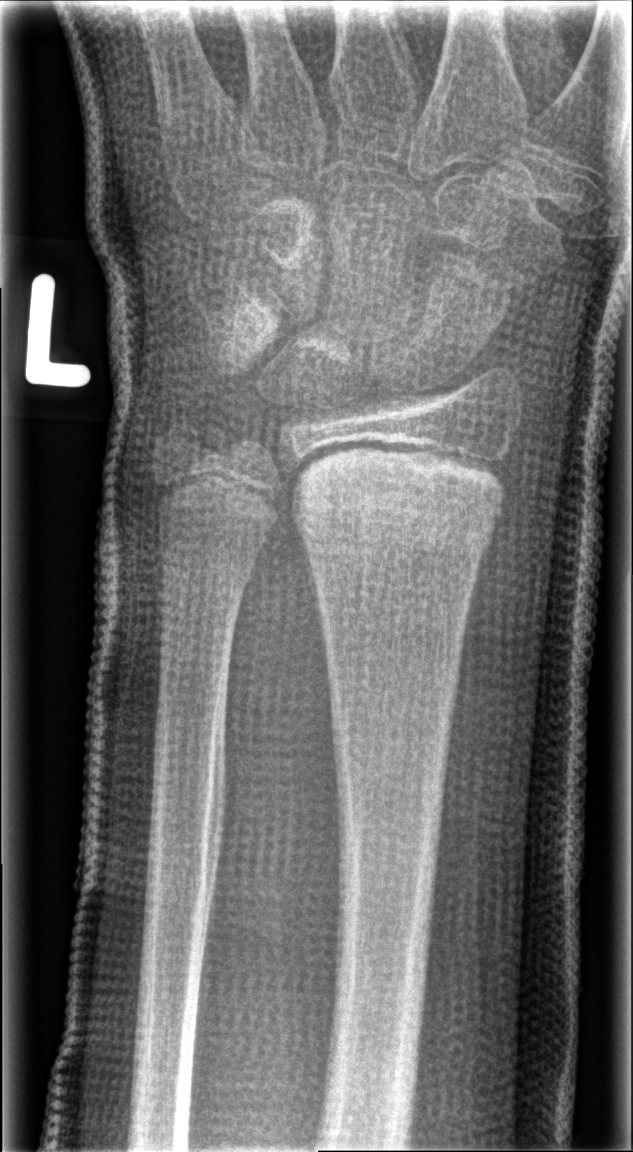

PA projection · Lt wrist XR · boy, 13.2 yo · acquired on Siemens · 633 x 1152 px
Findings: (pixel coordinates, top-left origin, xyxy) Fx: (288, 458, 507, 546) (147, 412, 233, 467). AO code 23r-M/3.1; 23u-E/7.